PA/AP projection, R wrist radiograph, 6.6-year-old male, follow-up study.

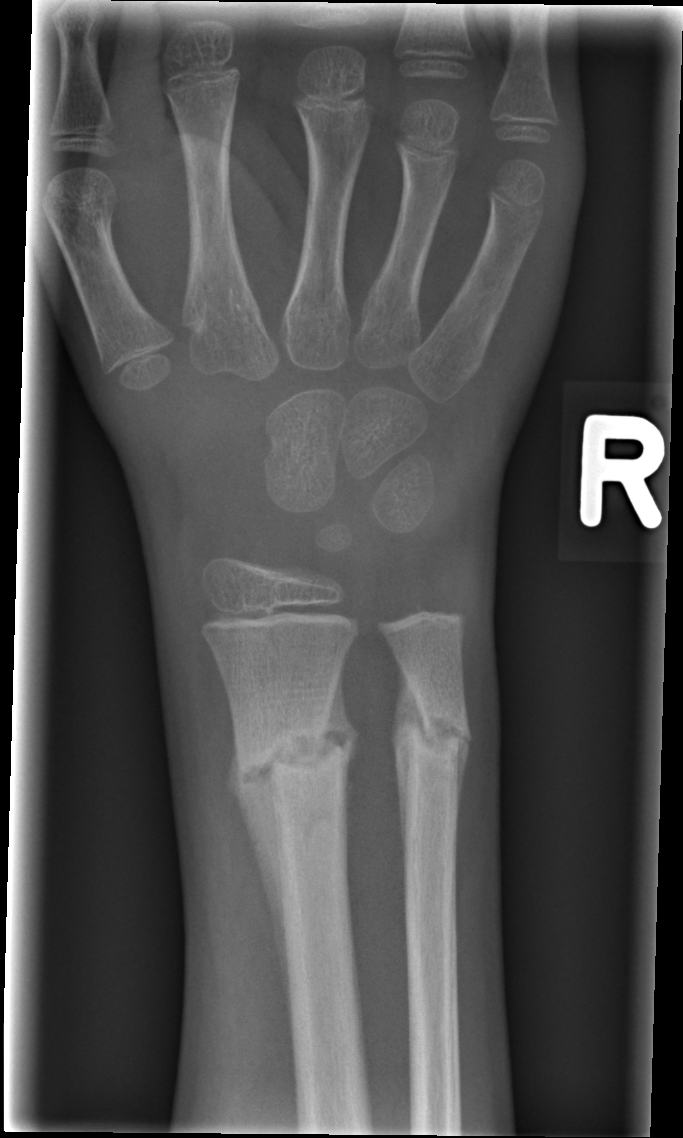

FINDINGS: (bounding boxes in image-pixel xyxy) Bone fracture: [x1=228, y1=696, x2=358, y2=825] [x1=395, y1=701, x2=471, y2=770]. Periosteal new bone — [x1=225, y1=727, x2=296, y2=1037] [x1=389, y1=663, x2=427, y2=868] [x1=321, y1=655, x2=359, y2=776] [x1=456, y1=727, x2=473, y2=825].